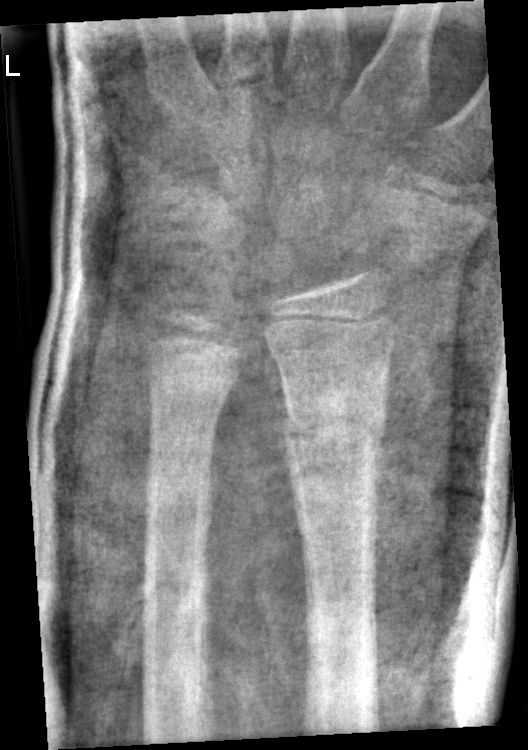 Posteroanterior | L plain radiograph of the wrist | 5.8-year-old female | cast present
• One bone fracture at [281, 395, 390, 459].